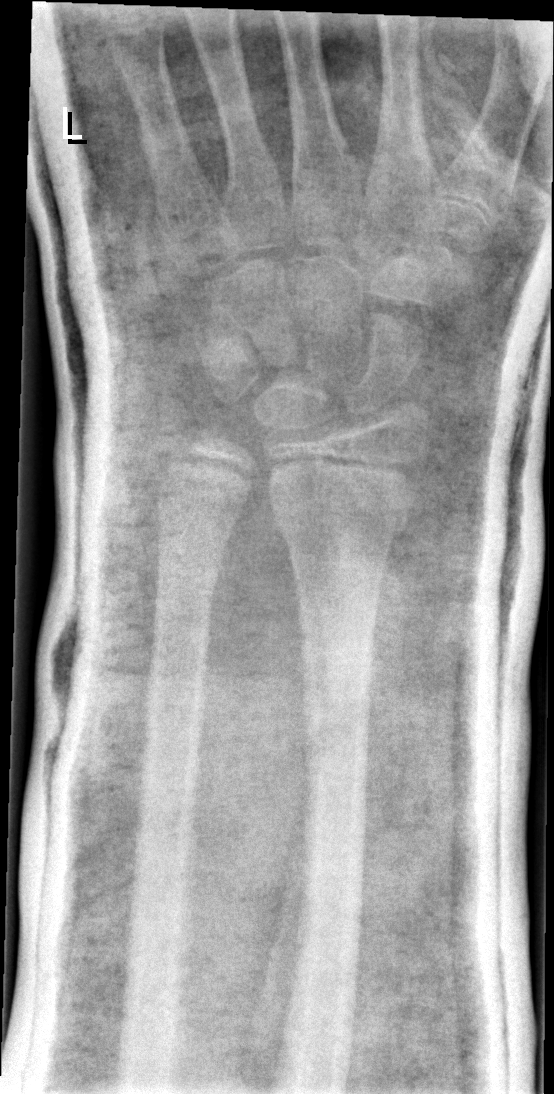
L wrist X-ray, posteroanterior projection, follow-up, cast present:
(pixel coordinates, top-left origin, xyxy)
AO code: 23r-M/3.1
Fx: [264, 456, 416, 553]